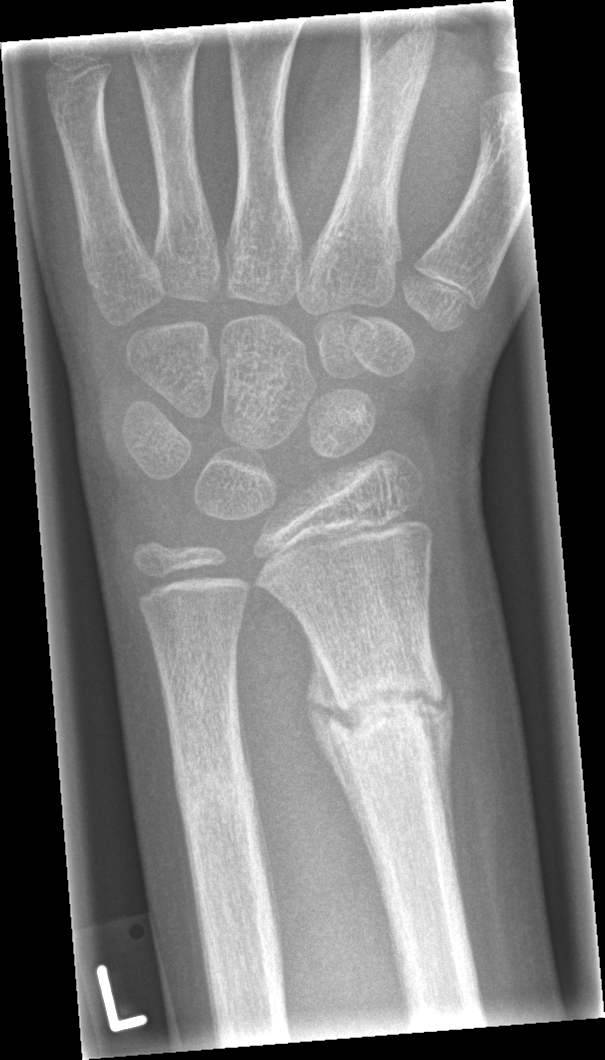
AP view, Lt wrist plain film, acquired on Siemens, 87.1 mm image width, 605 by 1060 pixels:
periostealreaction: 5 @ [306, 707, 384, 885] [420, 710, 463, 911] [251, 787, 283, 947] [304, 631, 354, 729] [235, 686, 257, 786]
fracture: [325, 668, 445, 751], [173, 756, 256, 819]
ao: 23r-M/3.1; 23u-M/2.1